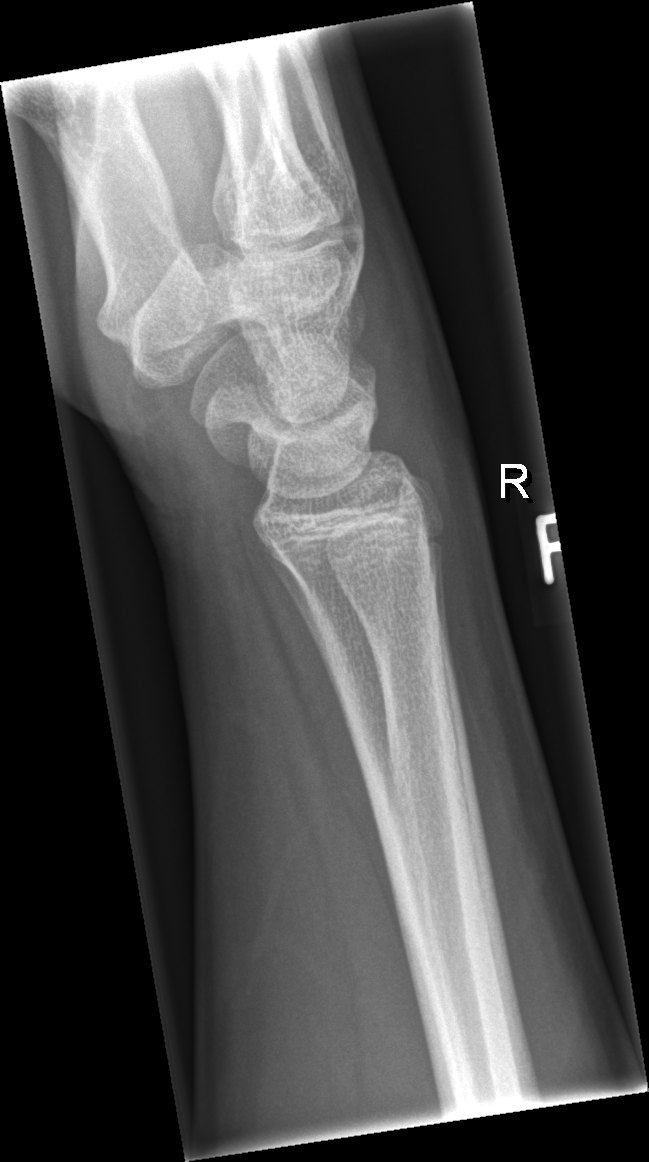

Right pediatric wrist radiograph · lateral projection · 15.4y M:
bone fracture = none labeled